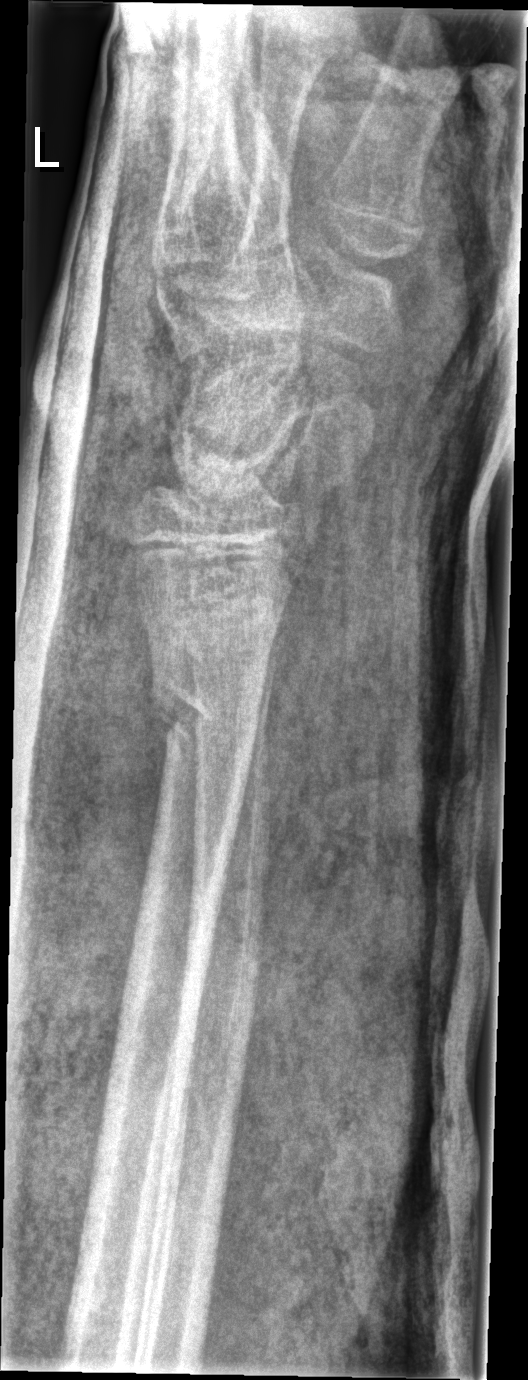 Lt wrist XR; lat projection; 14y M.
Bone fracture: 1 @ bbox(144, 670, 274, 784)
AO code: 23-M/2.1